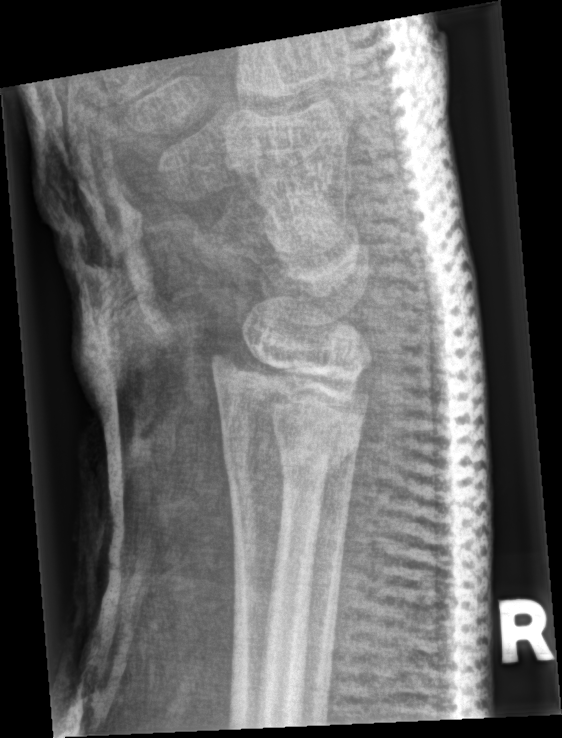

Right wrist plain film; lat; 10.3-year-old male; subsequent exam; imaged through cast; 562x738.
Fracture: 207,343,365,480. Fracture classified AO/OTA 23r-E/2.1; 23u-E/7.